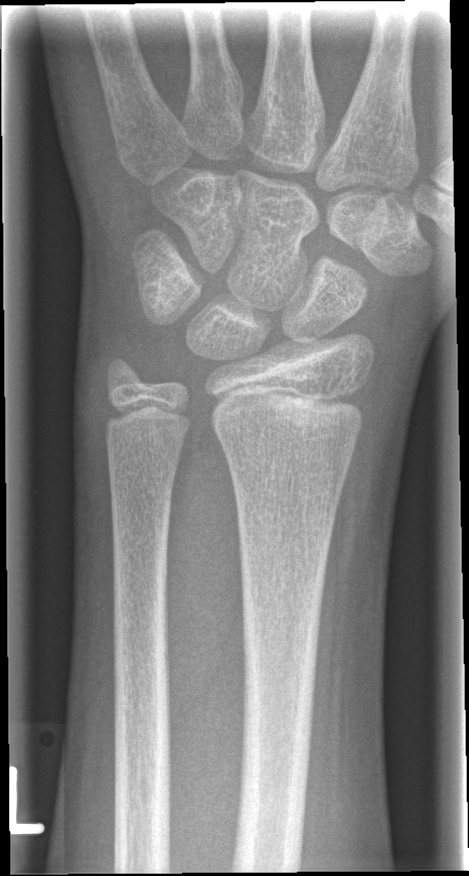

PA projection · L pediatric wrist radiograph · presentation radiograph · 67.5 mm image width.
  fracture: none labeled